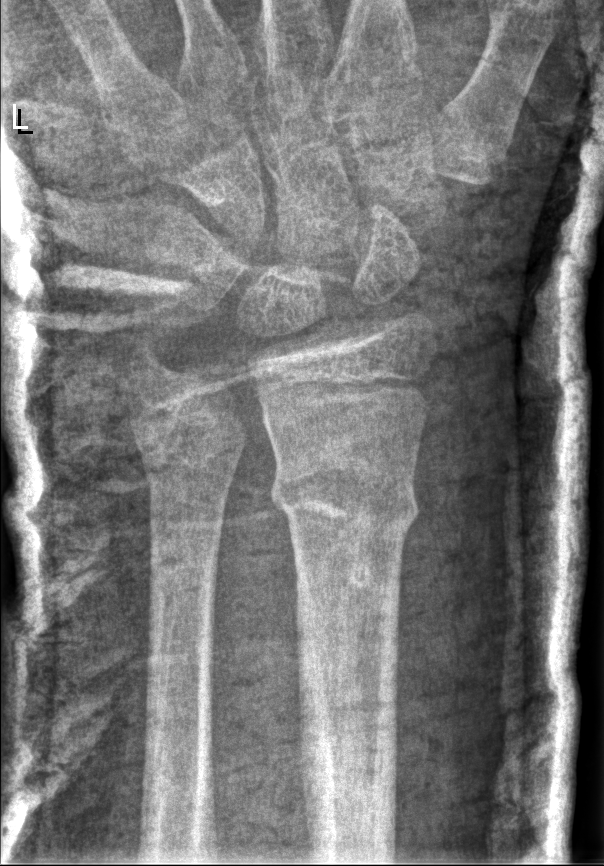 PA/AP view, Lt wrist X-ray, subsequent exam:
bone fracture: 2 @ [268, 451, 422, 538], [132, 396, 251, 490]